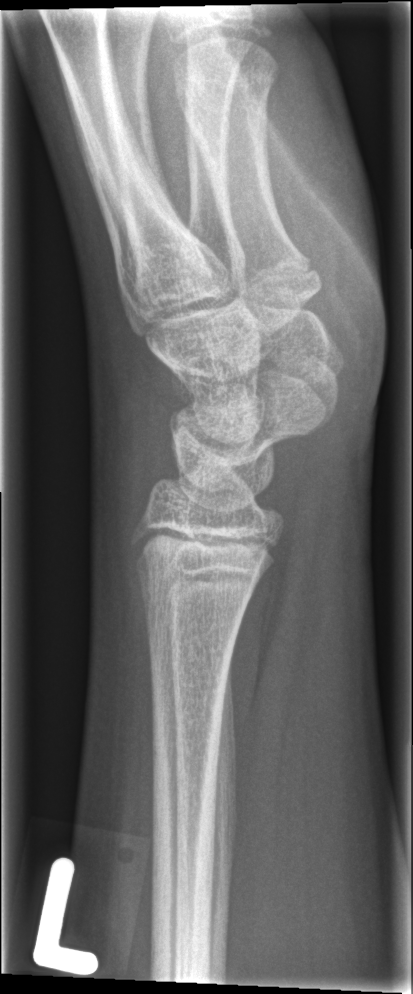 Lat; left wrist plain film; 12.1y F:
fracture: none labeled